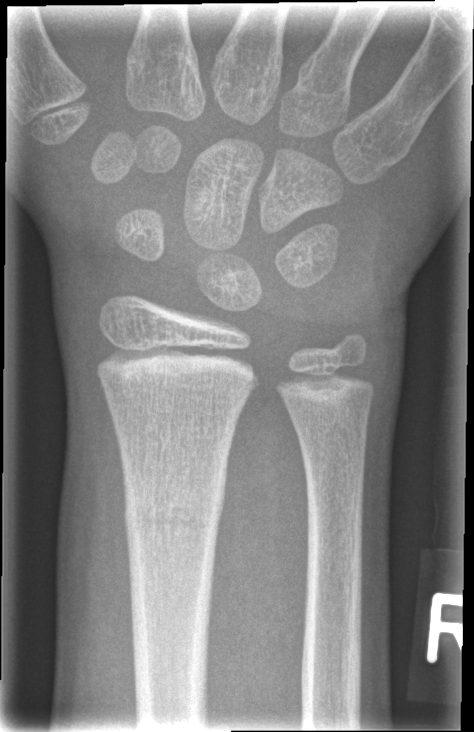 Rt plain radiograph of the wrist, AP view, 9.4-year-old male, 474x732
Q: Locate any fractures.
A: Bone fracture identified at 122 480 228 549
Q: What is the AO/OTA classification?
A: AO code 23r-M/3.1